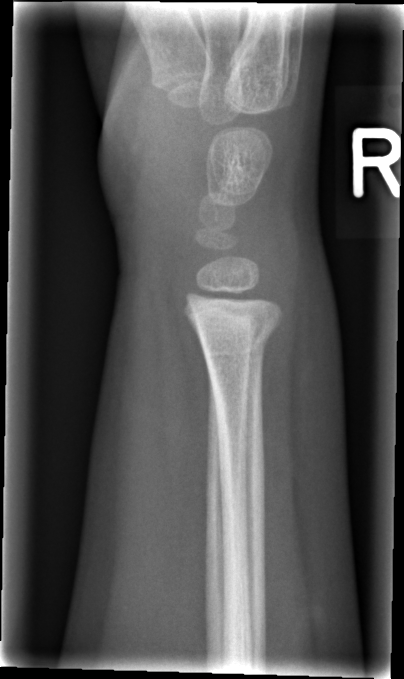
Lateral projection | right wrist X-ray —
Q: Fracture present?
A: Fx: 192 320 281 365